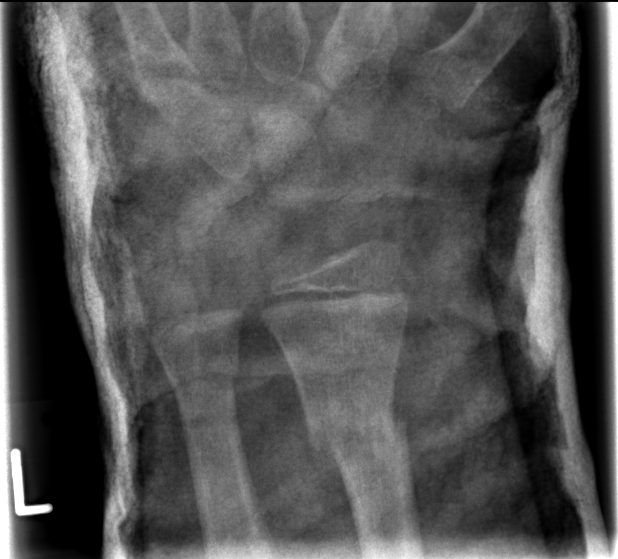

PA/AP, Lt plain radiograph of the wrist, subsequent exam, acquired on Siemens, image 89.0 mm wide —
FINDINGS: (bounding boxes in image-pixel xyxy) AO/OTA classification: 23-M/3.1. Fx: (301, 391, 417, 498); (158, 349, 244, 406).